Lat view | left wrist X-ray | boy, 14.7 yo | cast in situ —

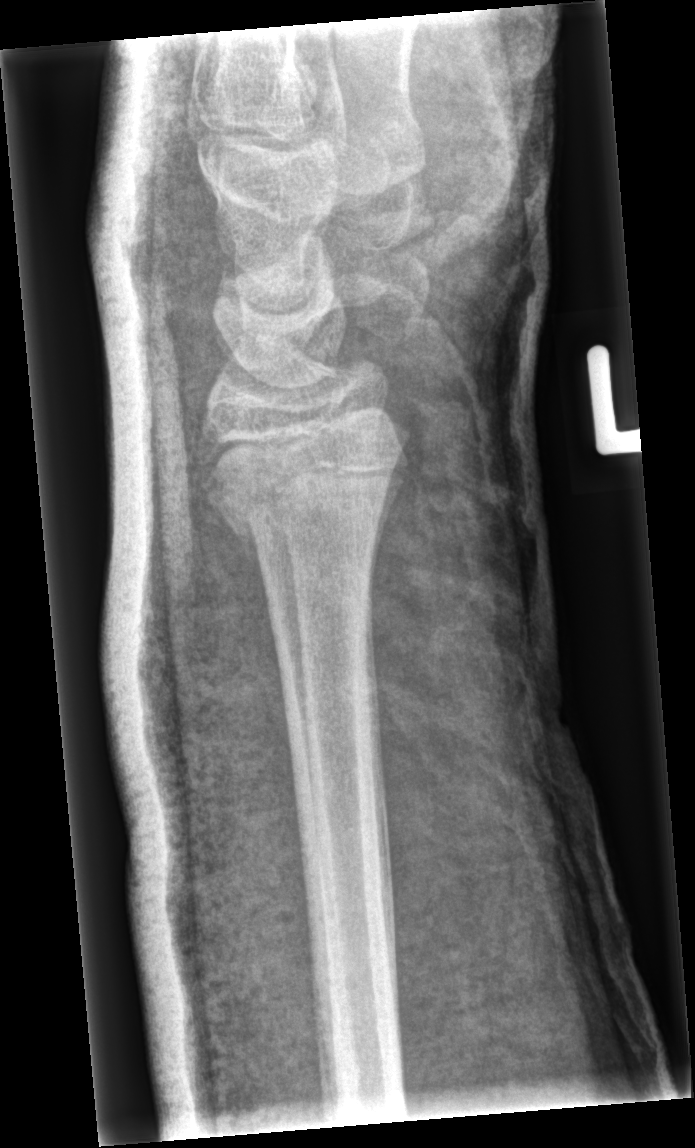 Fracture identified at (left=193, top=415, right=412, bottom=559). AO code 23r-E/2.1; 23u-E/7.